AP view · Lt plain radiograph of the wrist · 11.4y F · subsequent exam · in cast —
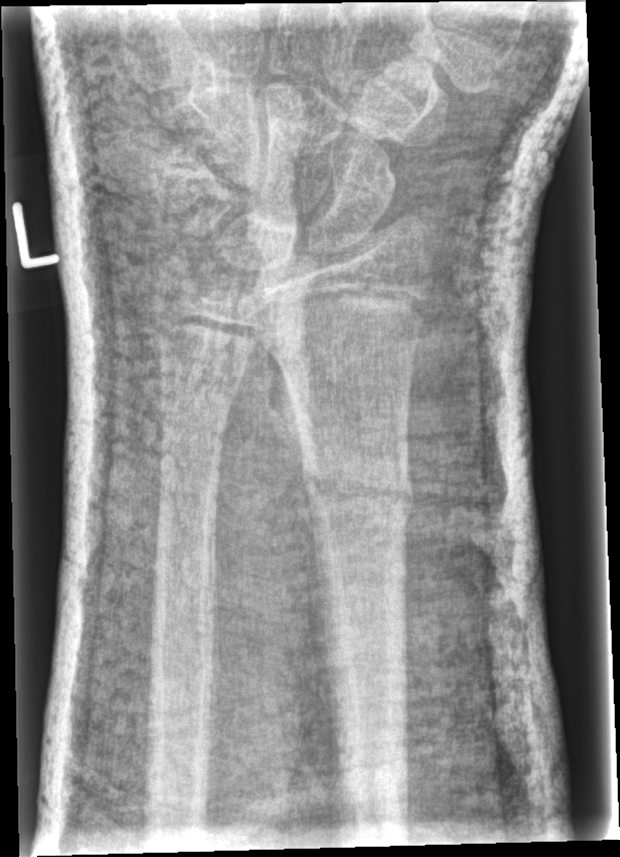 • One Fx at (left=296, top=458, right=420, bottom=524).
• Fracture classified AO/OTA 23r-M/3.1; 23u-M/2.1.